PA/AP projection, Rt plain radiograph of the wrist, boy, 13.2 yo, initial study

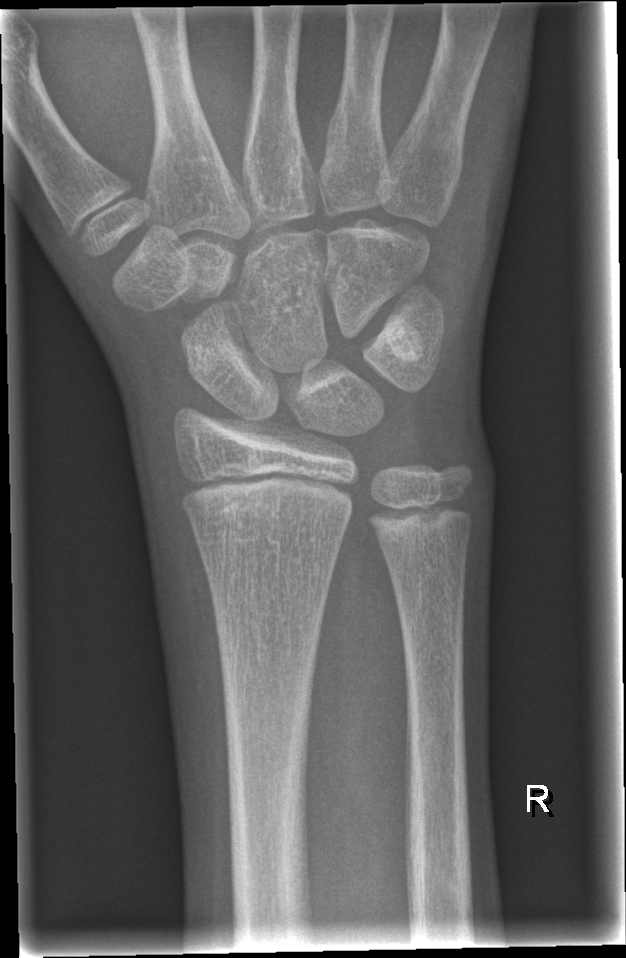

Fx: none.